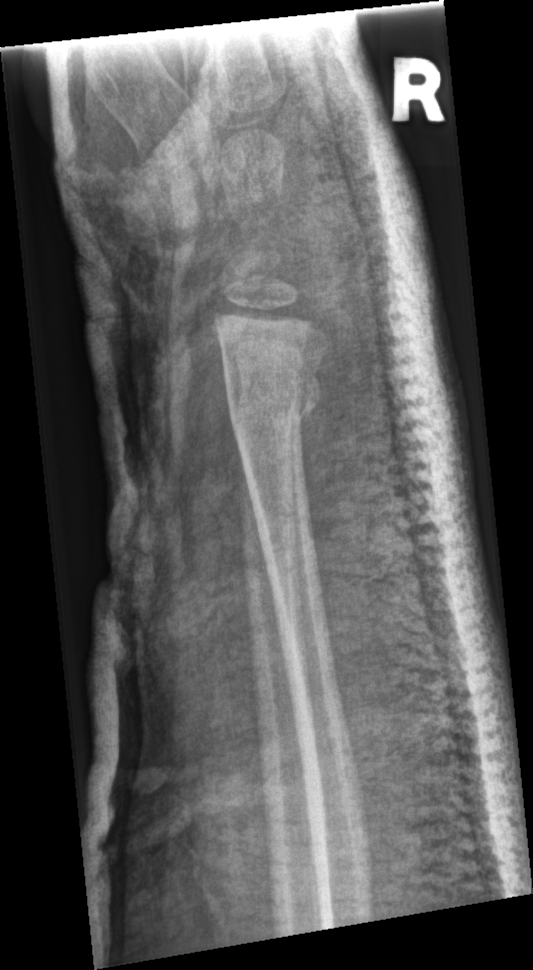

Lat, right wrist pediatric wrist radiograph, subsequent exam, cast present, 76.8 mm image width —
Fx — [x1=221, y1=361, x2=323, y2=435]. AO/OTA classification: 23-M/2.1.